L wrist radiograph, lat, subsequent exam, detector: Siemens —

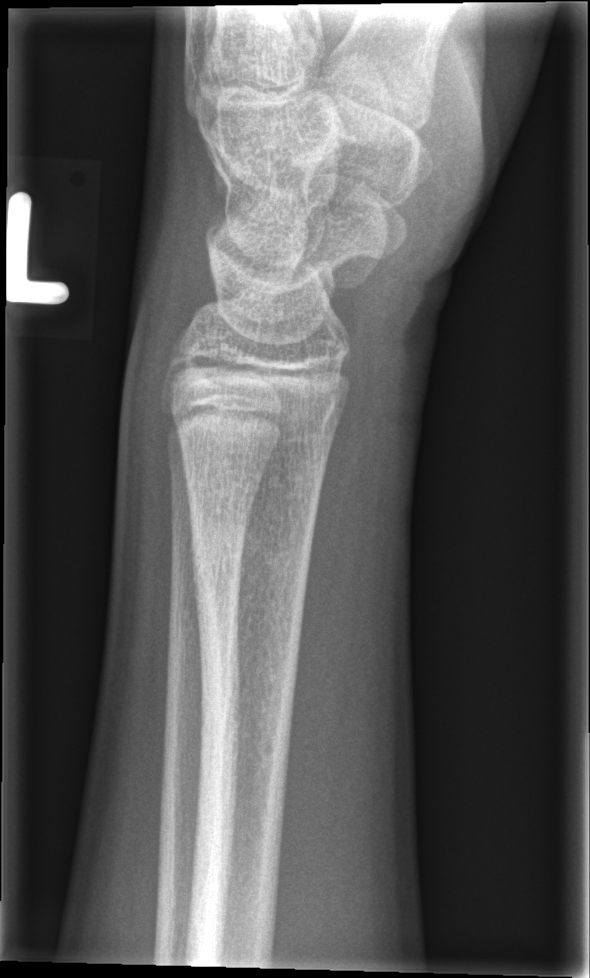

{"_coords": "coordinates are [x1, y1, x2, y2] in image pixels", "fracture": "1 @ <184,511>-<317,594>", "ao": "23r-M/2.1"}